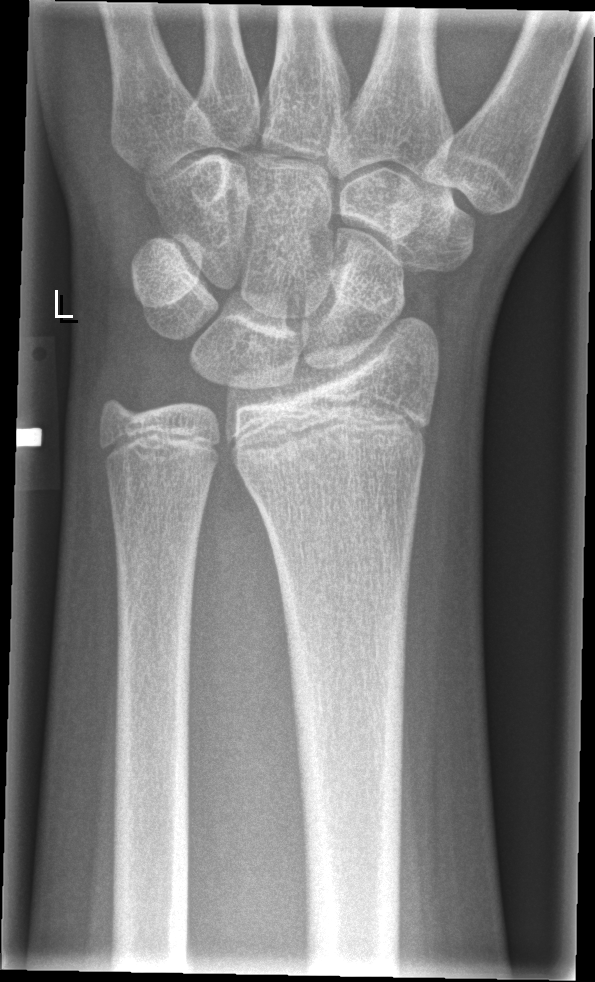 L wrist XR | frontal view | girl, 13.2 yo | image size 595x982:
FINDINGS — Fx: none.